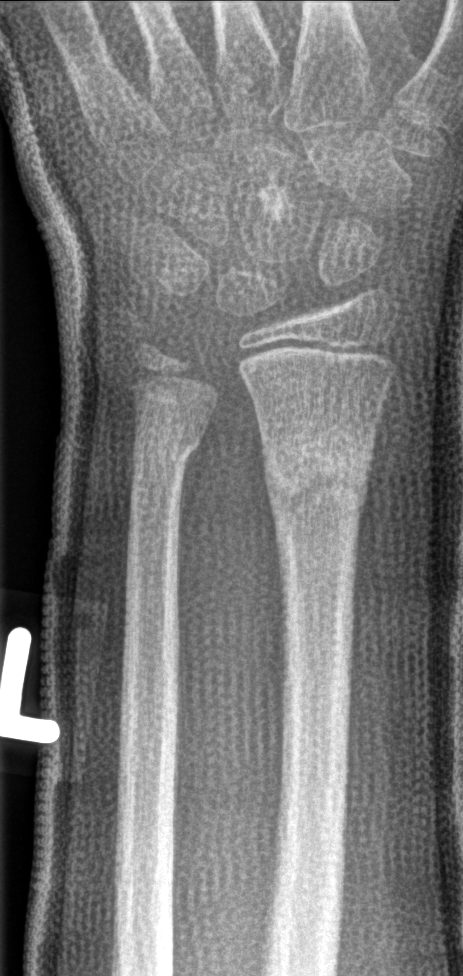
Posteroanterior projection | Lt wrist X-ray | in cast
Bounding boxes in image-pixel xyxy.
Two Fx at <260,442>-<372,522>, <127,425>-<202,473>.